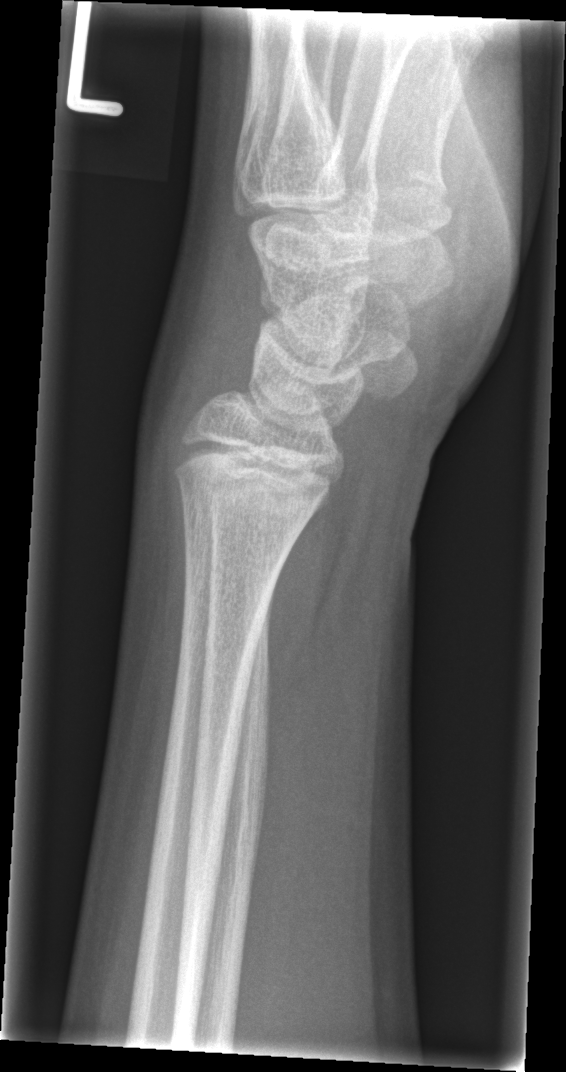

Lt plain radiograph of the wrist, lateral projection
{
  "fracture": "none labeled"
}